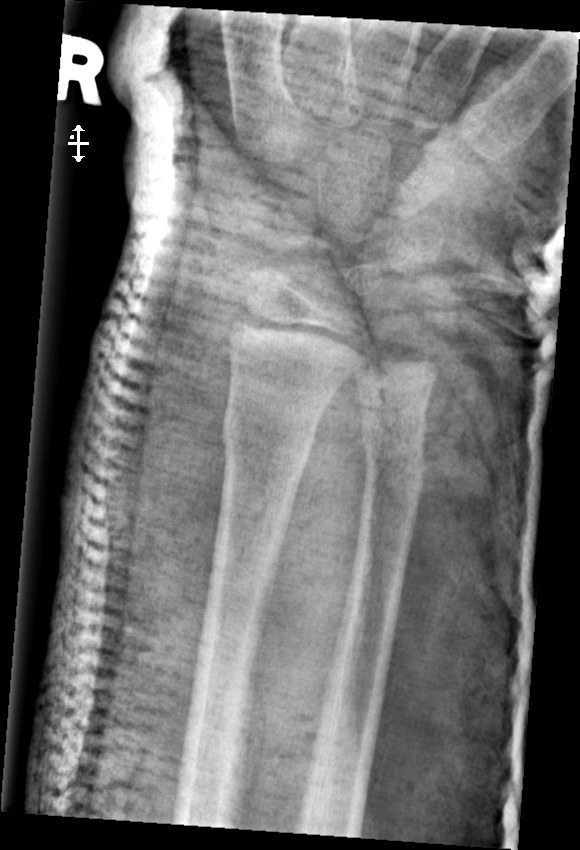 R plain radiograph of the wrist, posteroanterior projection, 7.4-year-old boy, follow-up study, imaged through cast, 580 by 850 pixels:
(coordinates are [x1, y1, x2, y2] in image pixels)
AO/OTA: 23-M/2.1
Fracture: 219 406 321 474
  360 441 429 501